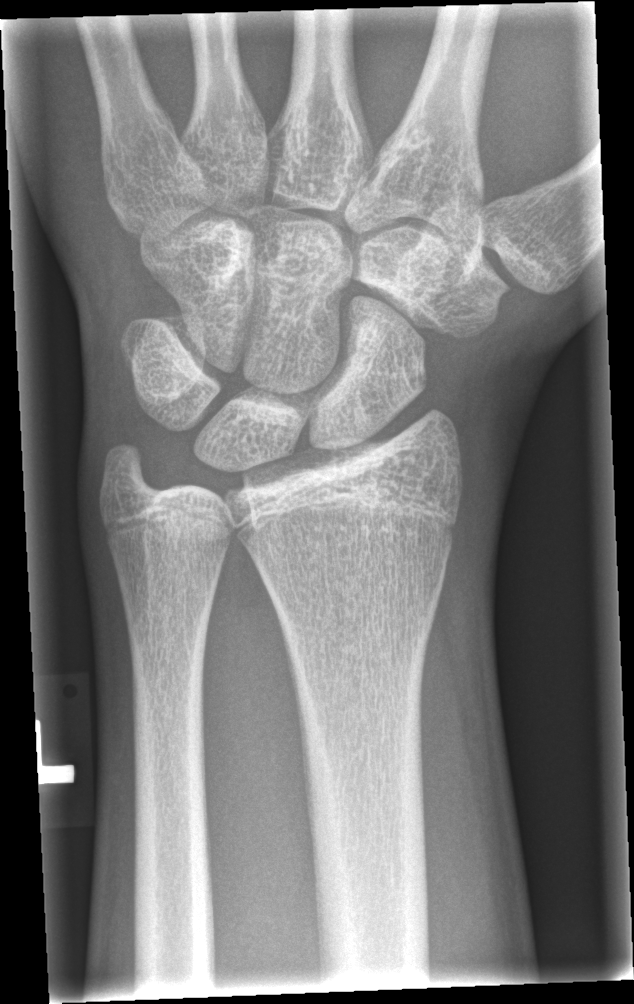

L wrist X-ray, PA/AP projection, presentation radiograph, Siemens
No fracture annotation.